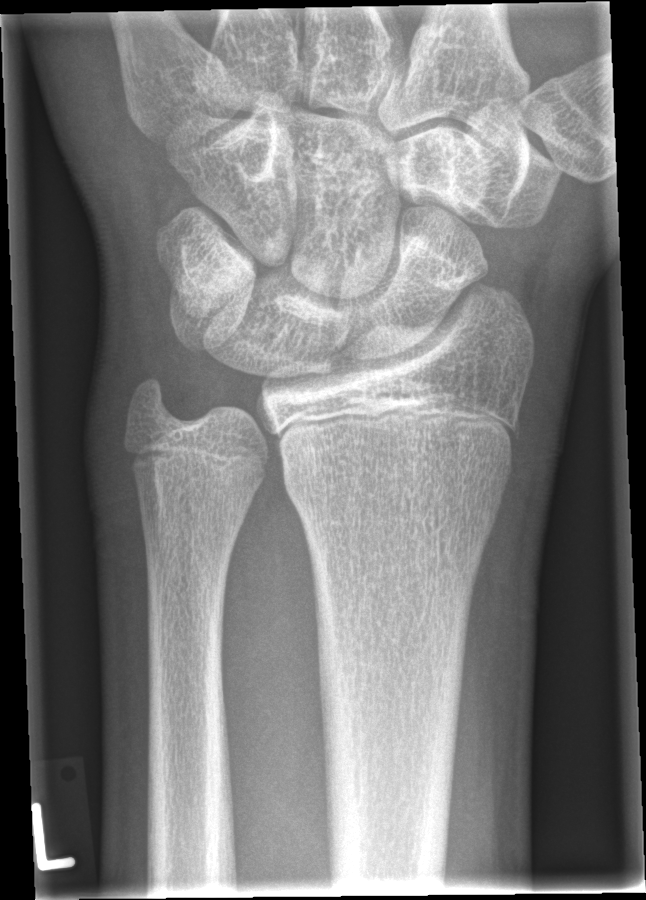 AP, Lt wrist X-ray —
Q: Fracture present?
A: No Fx annotated